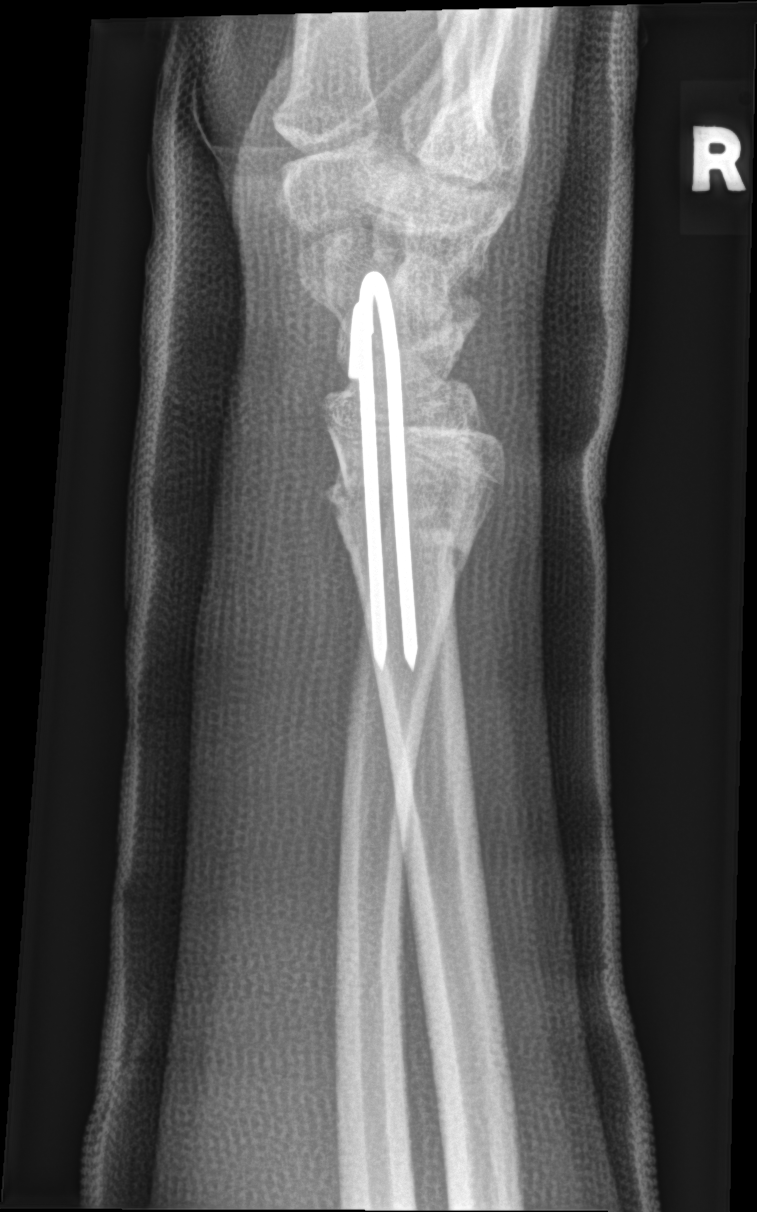
Rt wrist plain film · lat projection · age 15.2 y, girl · subsequent exam.
* Hardware — 346 267 420 672.
* AO code 23r-M/3.1; 22u-D/1.1; 23u-E/7.
* Fx: 313 434 486 579.